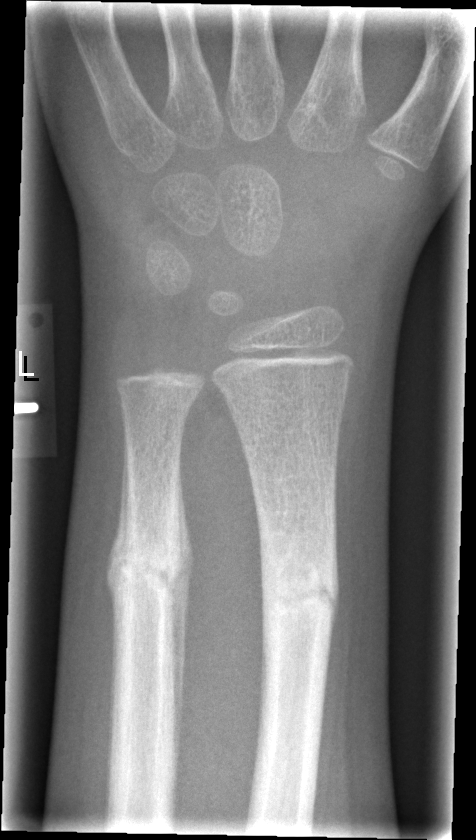 PA/AP | left wrist XR | 476x840
Q: Fracture present?
A: Bone fracture: (257, 539, 340, 636) (105, 531, 187, 601)
Q: Bone density?
A: Decreased bone density (osteopenia)
Q: Any periosteal thickening?
A: Three periosteal thickening at (168, 458, 197, 811), (103, 438, 130, 762), (327, 515, 341, 666)
Q: What is the AO/OTA classification?
A: Fracture classified AO/OTA 22-D/2.1